Lateral | left wrist plain radiograph of the wrist | 7-year-old boy | subsequent exam:

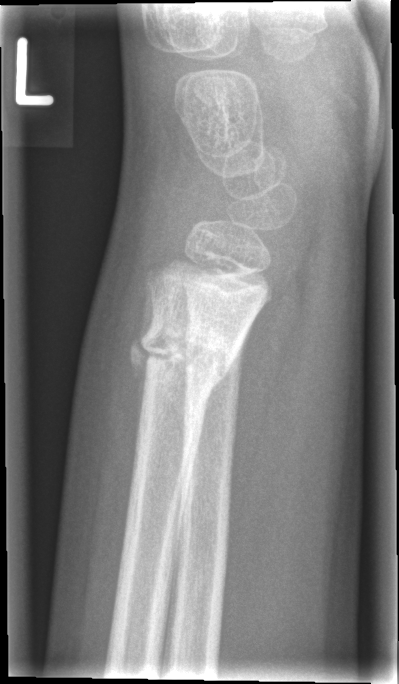
ao: 23r-M/3.1; 23u-M/2.1
osteopenia: present
periostealreaction: 1 @ (left=129, top=280, right=156, bottom=441)
fracture: (left=134, top=312, right=240, bottom=394)